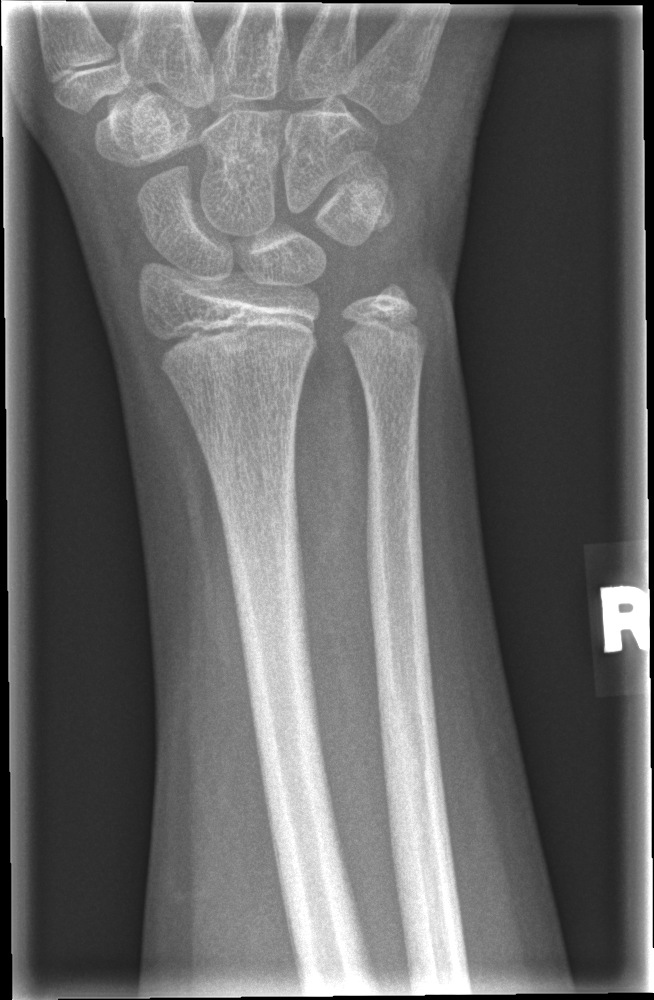

Rt wrist radiograph; frontal projection; female, 11 yo
FINDINGS: No Fx annotated. One osseous anomaly at bbox(305, 235, 441, 423).